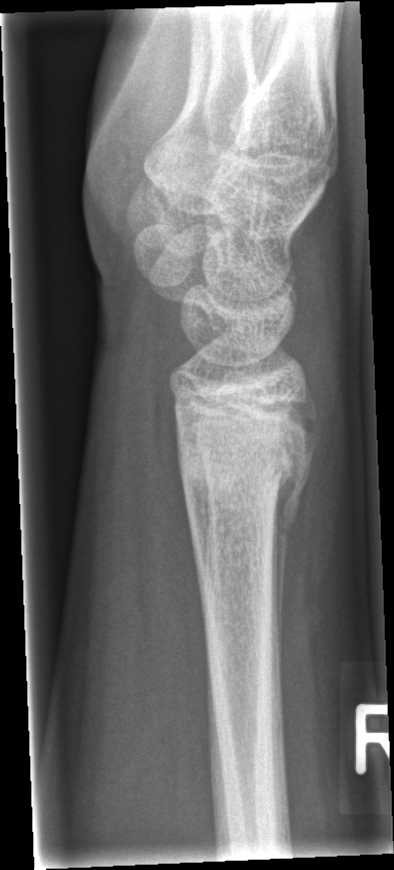
R wrist plain film, lateral projection, 394 x 870 px:
(bounding boxes in image-pixel xyxy)
Q: Any periosteal thickening?
A: Periosteal new bone — (272, 433, 313, 641)
Q: What is the AO/OTA classification?
A: Fracture classified AO/OTA 23r-M/2.1
Q: Is there a fracture?
A: Fx: (172, 390, 317, 531)